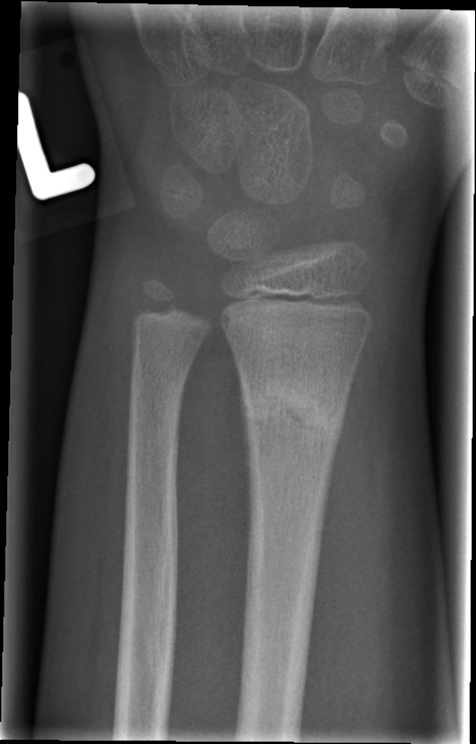
Posteroanterior | Lt wrist X-ray | subsequent exam | Siemens | 476x744
(coordinates are [x1, y1, x2, y2] in image pixels)
Osteopenia: present
AO/OTA: 23r-M/3.1
Fracture: 1 @ <237,380>-<348,441>